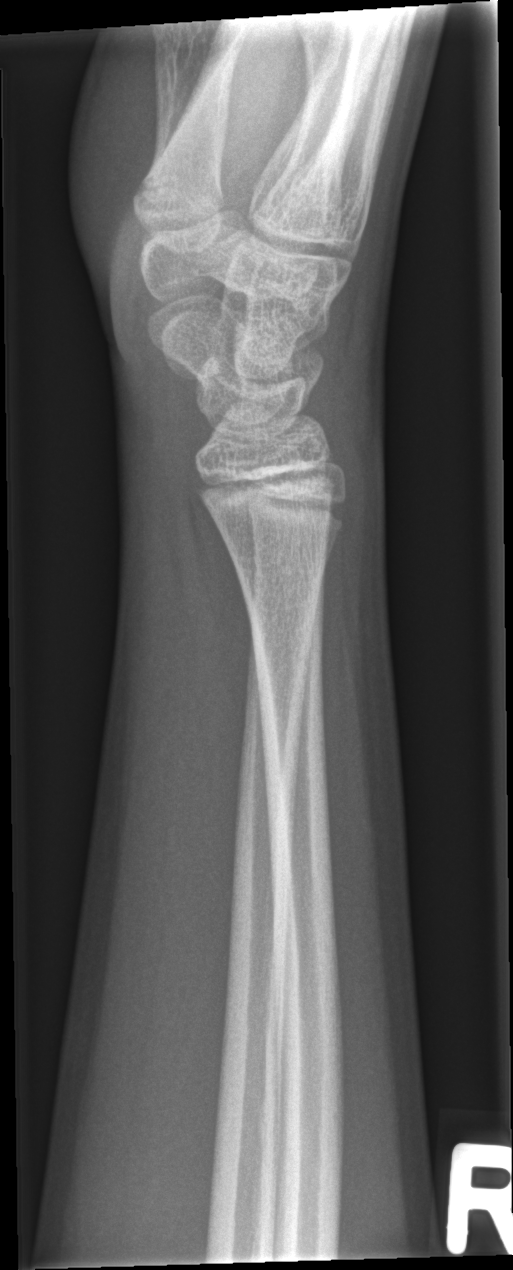
Right plain radiograph of the wrist; lateral view.
Findings: No fracture annotation.